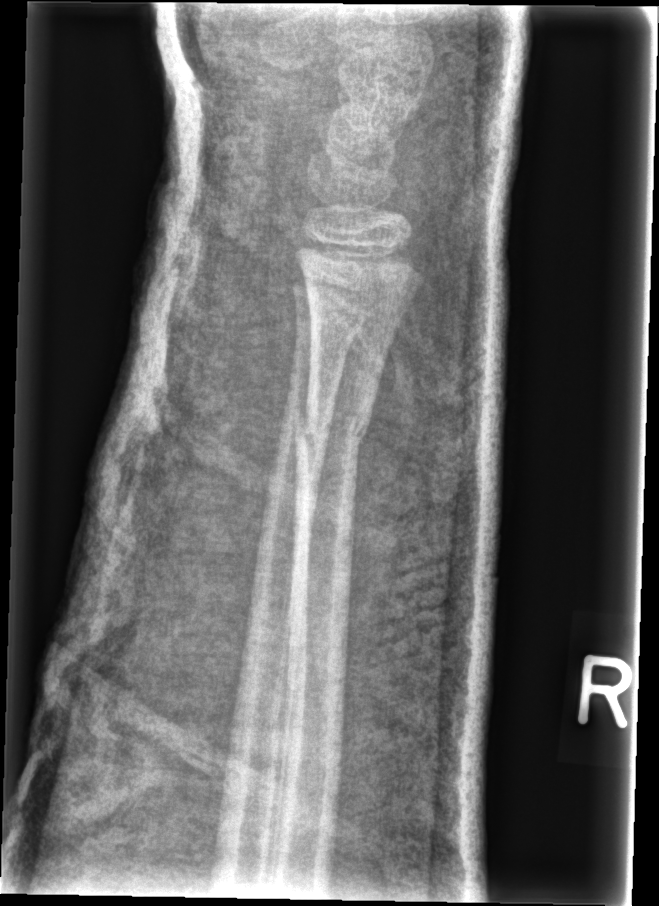
Rt wrist X-ray, lateral projection, cast in situ, 94.9 mm image width:
bone fracture = 293 394 374 464
  291 298 366 359
AO classification = 23r-M/3.1; 23u-M/2.1